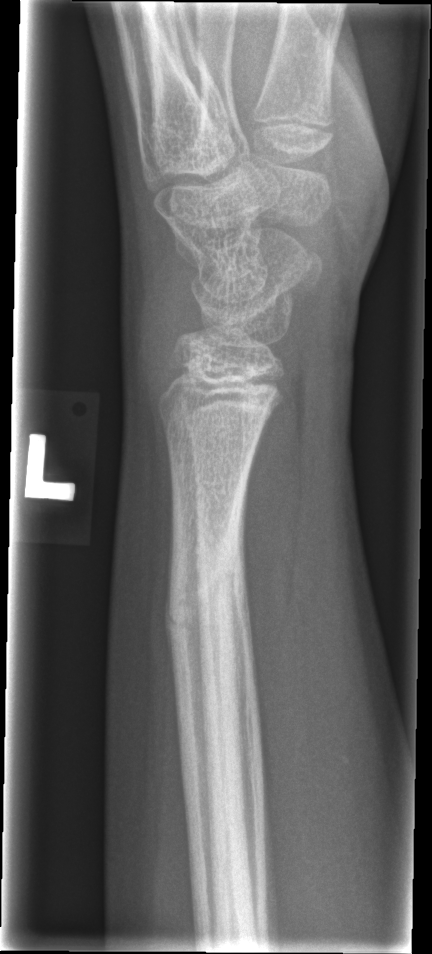 L pediatric wrist radiograph, lat, subsequent exam, acquired on Siemens —
- AO/OTA classification: 22r-D/2.1.
- Fx identified at 160 503 250 638.